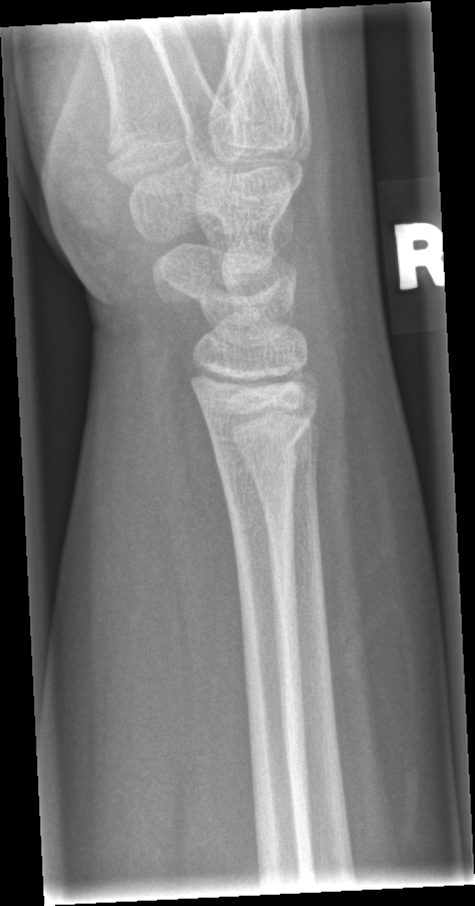 Right wrist plain film; lateral; age 9.3 y, girl; image size 475x906:
- AO/OTA classification: 23r-M/2.1.
- Bone fracture — (left=202, top=410, right=319, bottom=473).